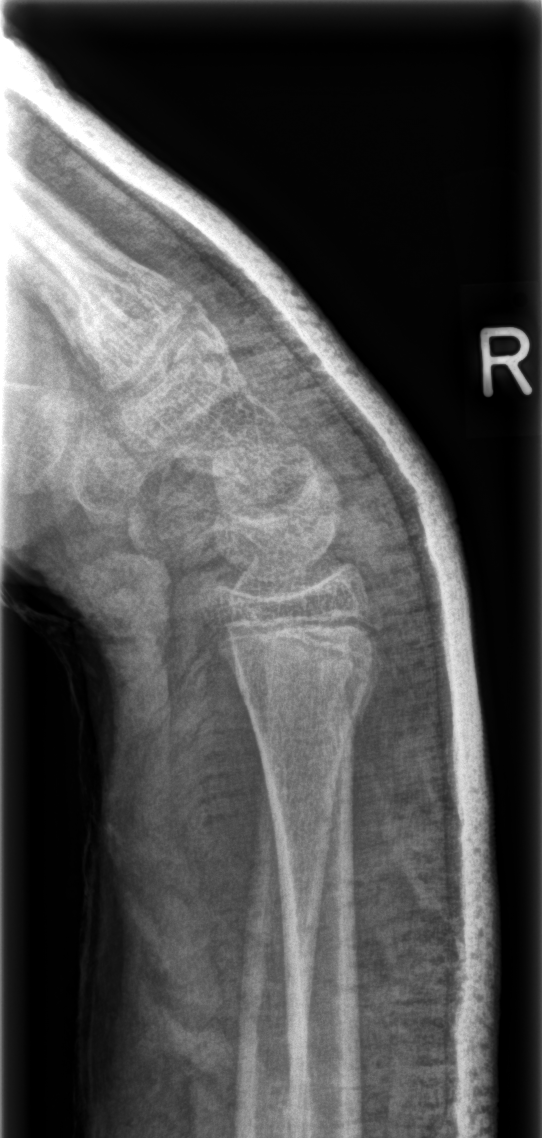
Lateral | right wrist X-ray | follow-up study | cast present | image size 542x1138.
AO/OTA = 23r-M/3.1; 23u-E/7
bone fracture = 229 641 387 736